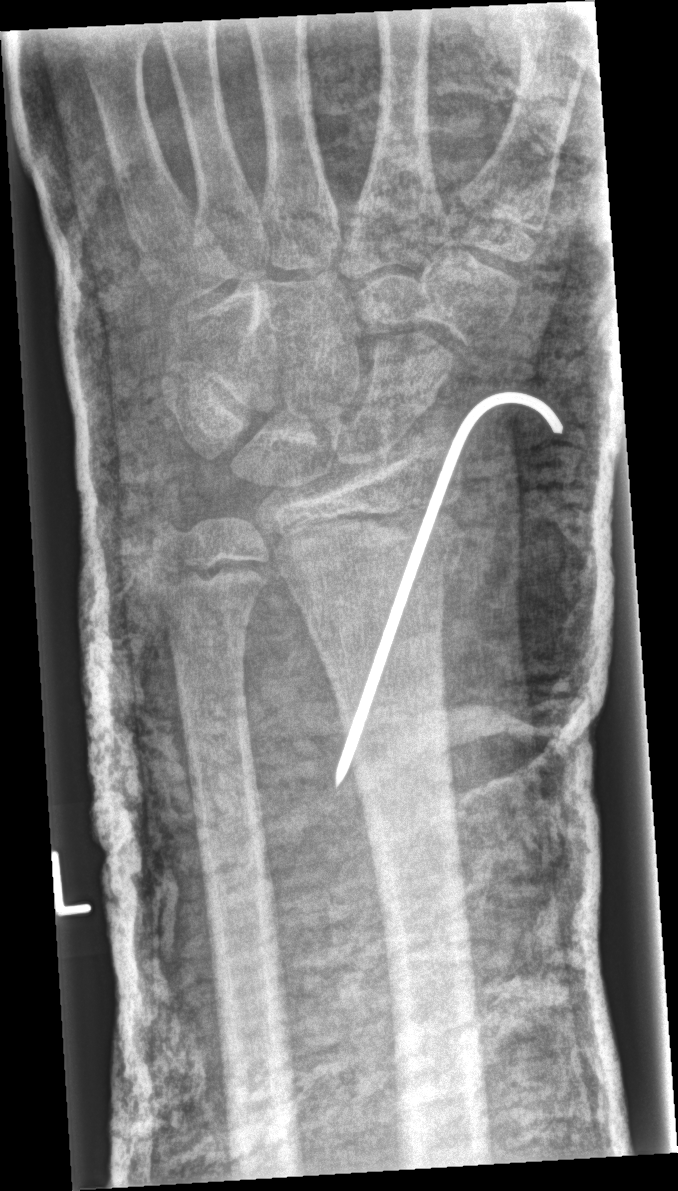 PA projection, left wrist XR, age 10.4 y, girl, follow-up study —
* One Fx at [x1=267, y1=472, x2=475, y2=649].
* Metallic implant: [x1=333, y1=389, x2=565, y2=792].